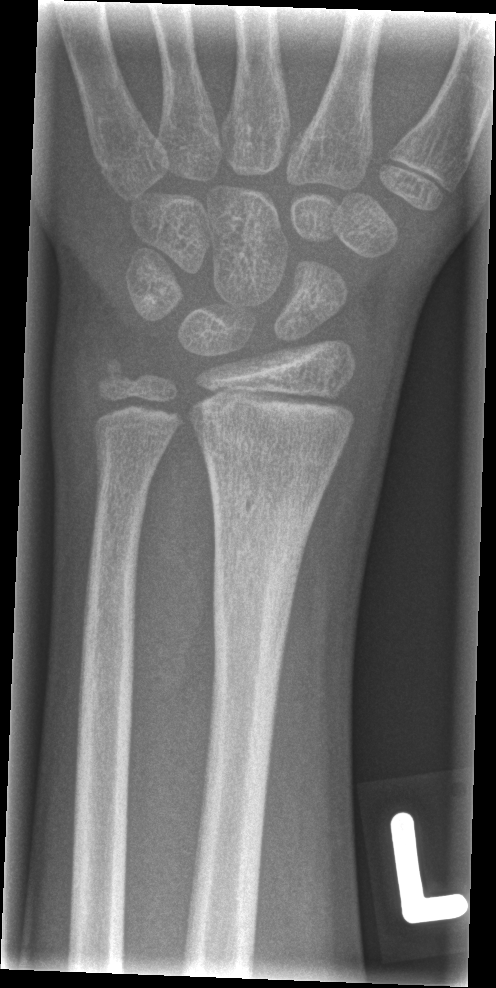

AP projection, Lt wrist radiograph, Siemens —
Findings: (boxes as x1,y1,x2,y2 (top-left / bottom-right, pixel units)) Fx — [206, 489, 310, 679] [91, 348, 143, 401].